AP | Rt wrist plain film | age 14.5 y, boy | detector: Siemens | image 101.7 mm wide

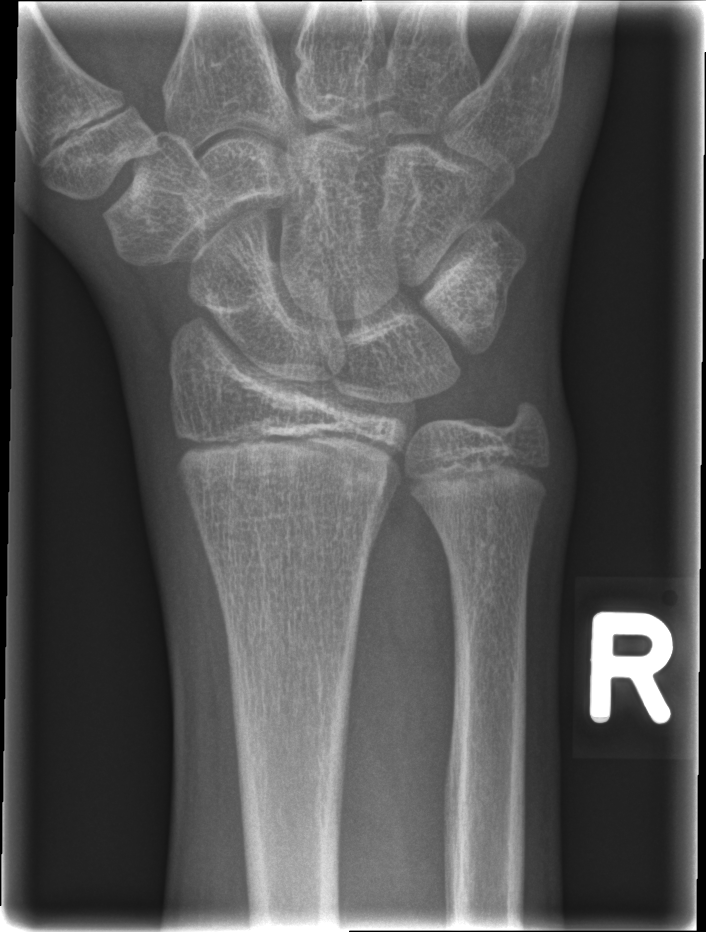
Fx: none labeled